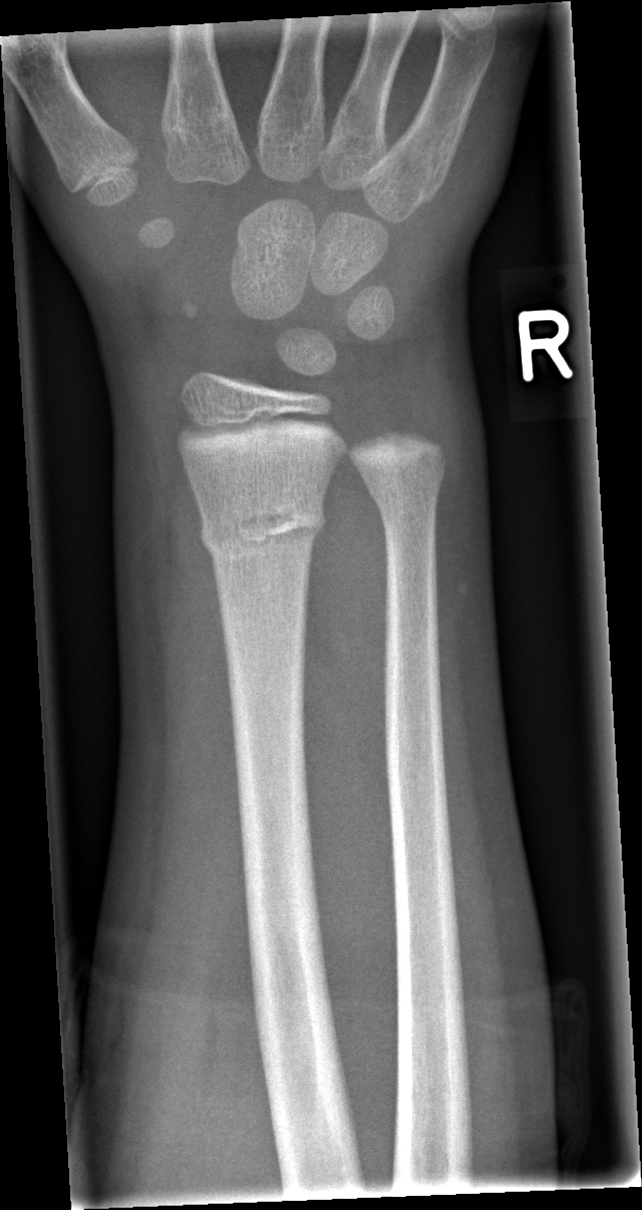

PA/AP, R wrist X-ray, age 6 y, male, presentation radiograph, image width 92.4 mm, 642 by 1210 pixels —
• Fracture: 195 491 329 563
  362 467 446 518.
• AO code 23r-M/3.1; 23u-M/2.1.